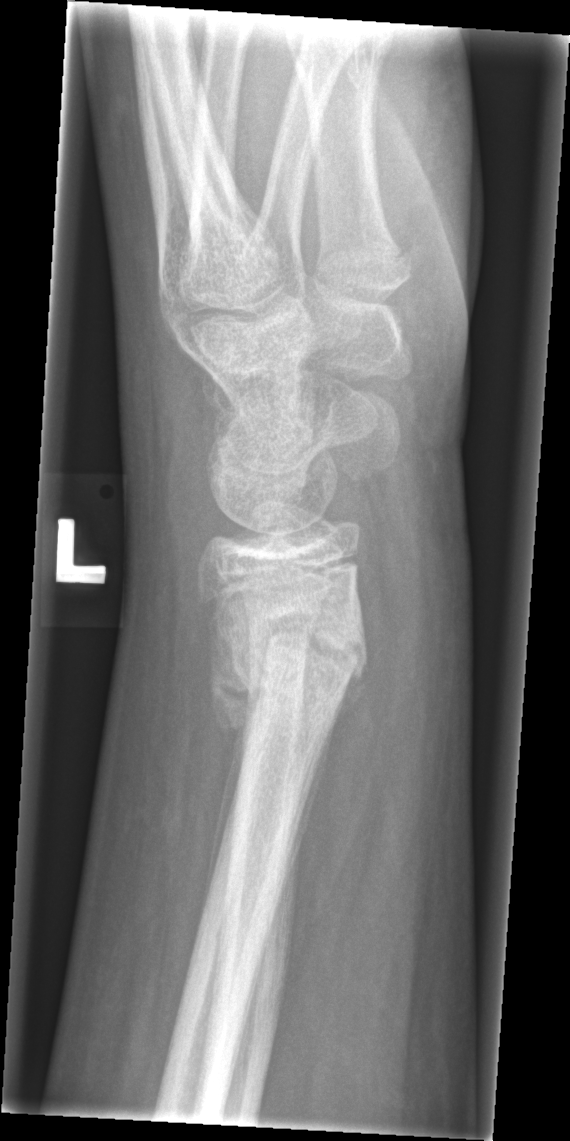

Left wrist XR | lat | 15.2-year-old male | 570 by 1141 pixels —
Fracture — [195, 591, 373, 783].
Periosteal thickening identified at [271, 695, 342, 920] [198, 707, 254, 934] [206, 633, 256, 731].
AO/OTA classification: 23r-M/3.1; 23u-E/7.